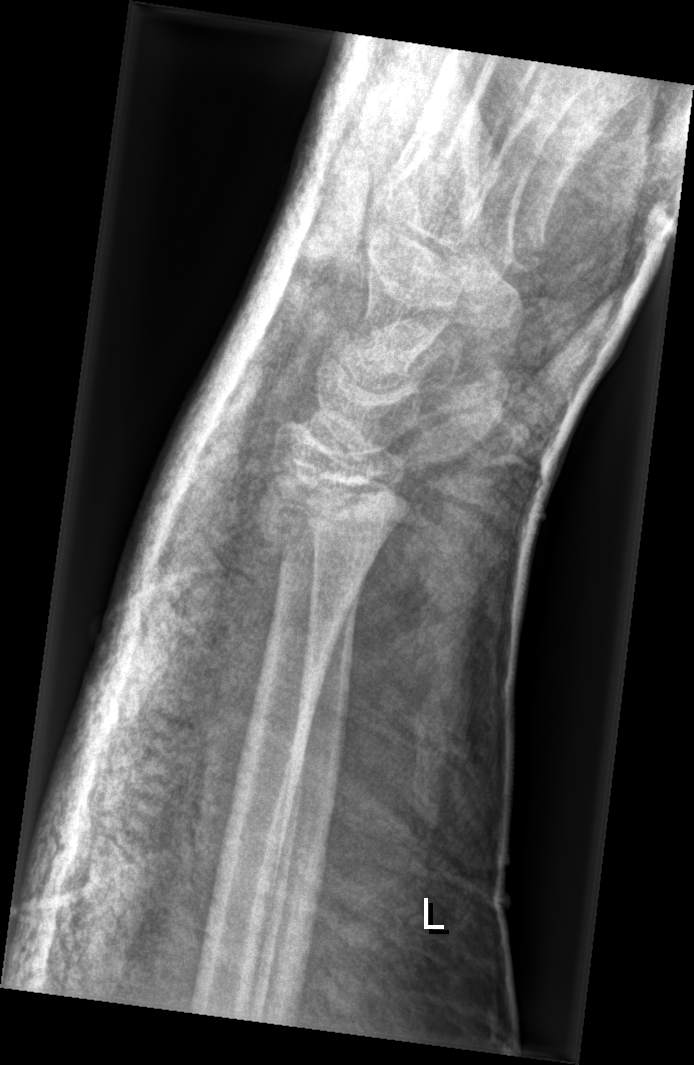
Left wrist X-ray · lateral · age 11.7 y, girl · cast present.
Bone fracture: (256, 512, 378, 591). AO code 23r-M/3.1.